PA/AP projection; left wrist radiograph —

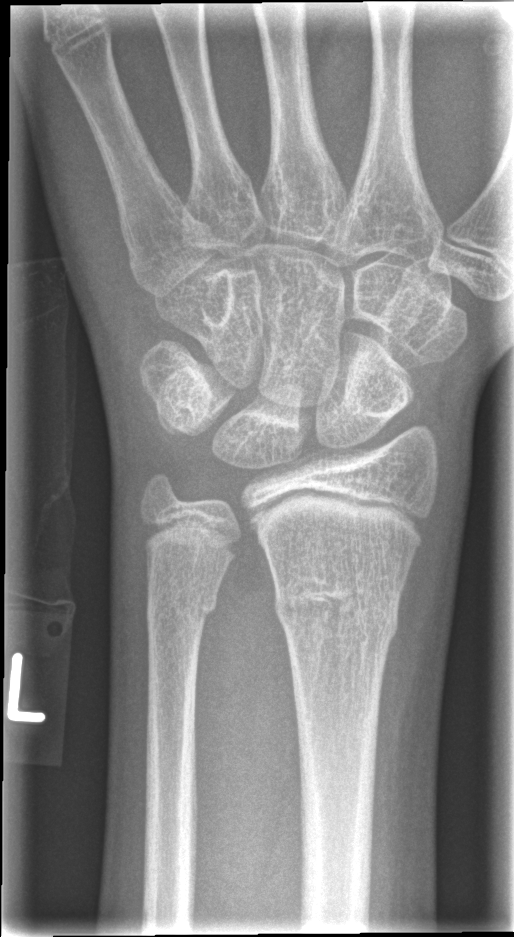
(coordinates are [x1, y1, x2, y2] in image pixels)
Fx: 270 571 402 652; 141 575 223 632
AO classification: 23-M/2.1